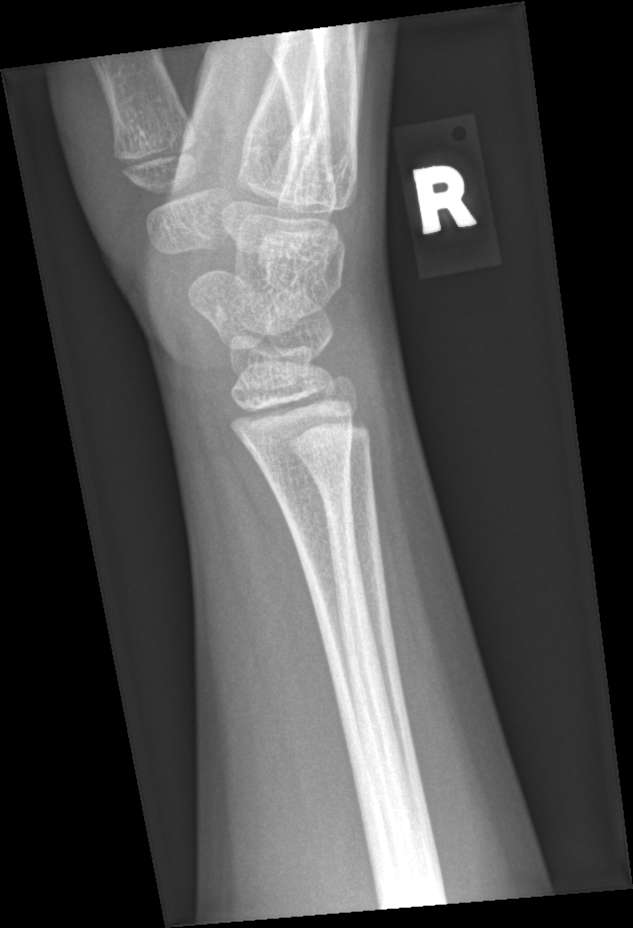
Lateral view · right wrist XR
Fracture: none labeled.